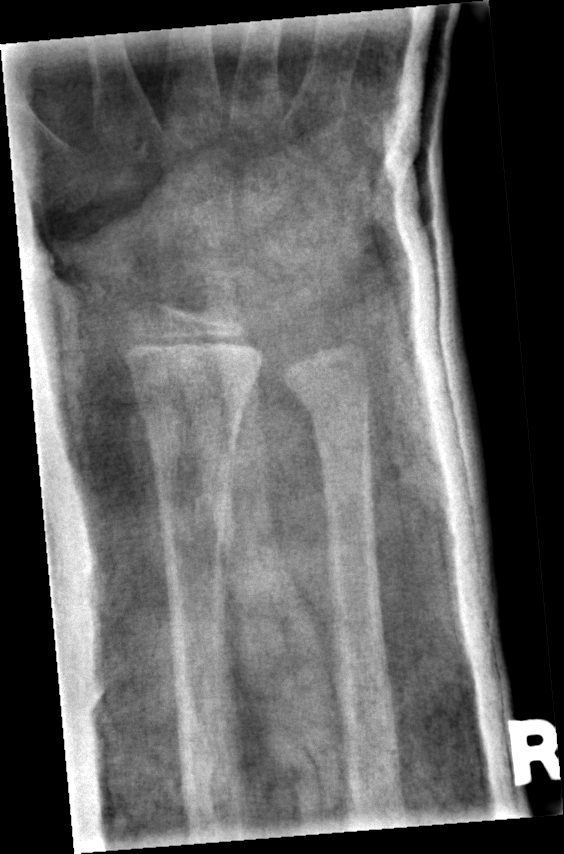

AP · right plain radiograph of the wrist · pediatric patient (female, age 5) · follow-up · image size 564x854 —
Findings: (pixel coordinates, top-left origin, xyxy) AO/OTA classification: 23r-E/2.1; 23u-M/2.1. Bone fracture — <289,374>-<376,429>.